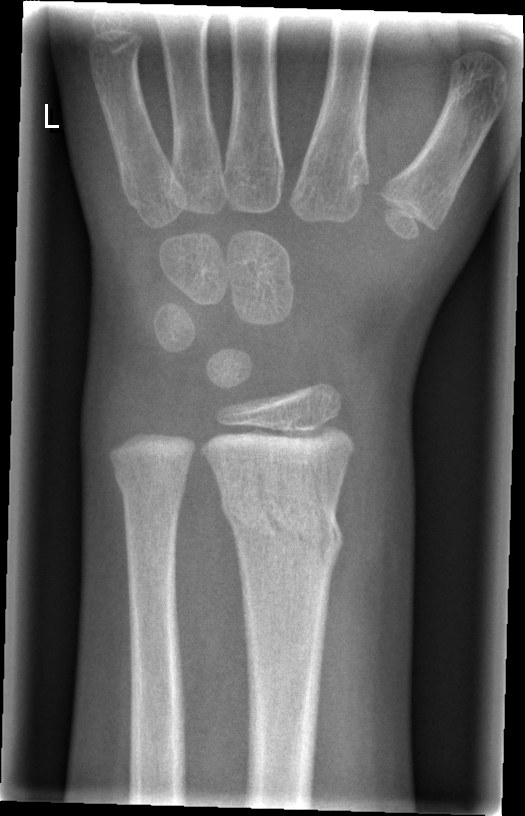

Left wrist plain radiograph of the wrist, PA/AP view:
AO code: 23-M/2.1
Fx: 217 481 346 572
  113 469 191 511